Lat view | left wrist XR | 7.7-year-old boy | follow-up study | Siemens — 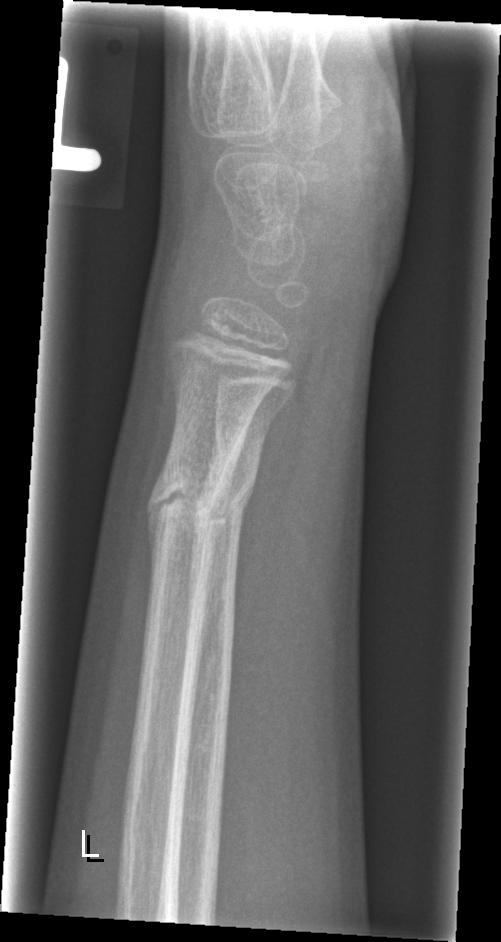 AO/OTA classification: 23-M/3.1.
Osteopenia.
Periosteal reaction: 147 499 167 577.
Bone fracture identified at 149 458 216 538 | 194 475 262 533.